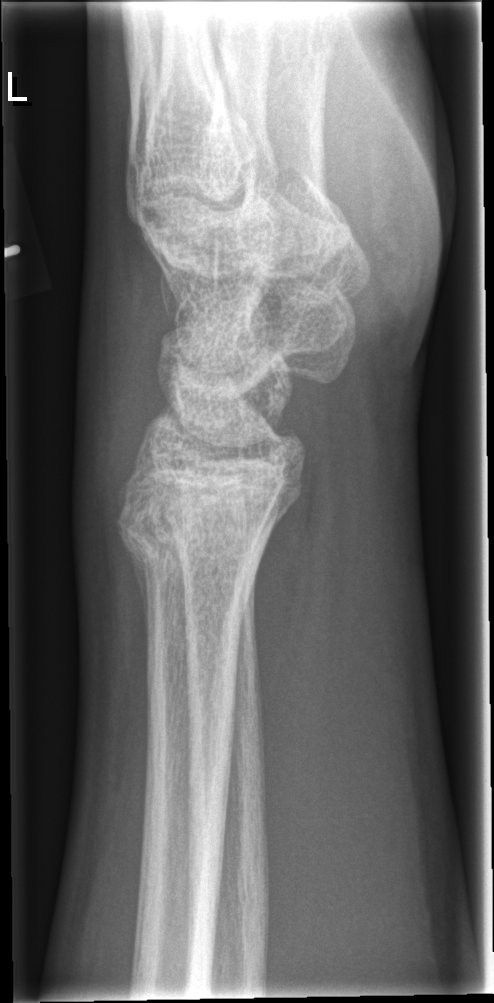 Lateral view; left plain radiograph of the wrist; follow-up study.
periostealreaction: 1 @ 114 525 157 685
ao: 23r-M/2.1; 23u-E/7
fracture: 113 475 294 581